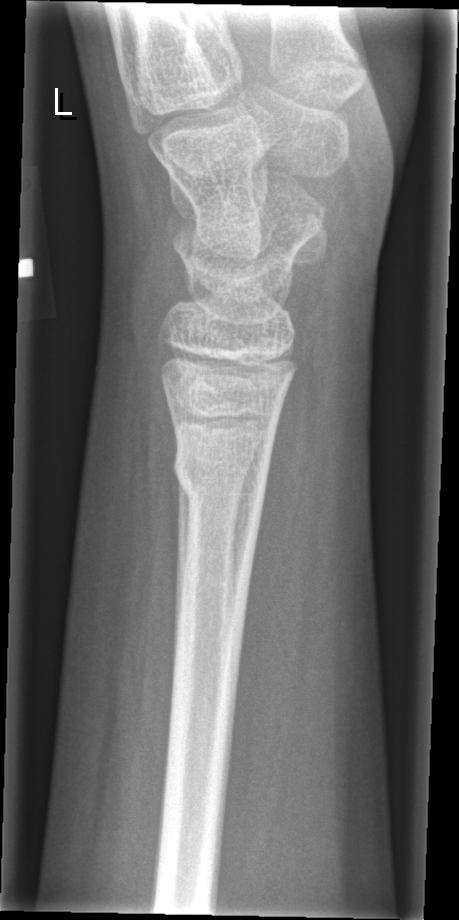 L wrist X-ray · lat.
Boxes as x1,y1,x2,y2 (top-left / bottom-right, pixel units).
Fracture classified AO/OTA 23r-M/2.1.
Fracture — bbox(169, 435, 278, 519).